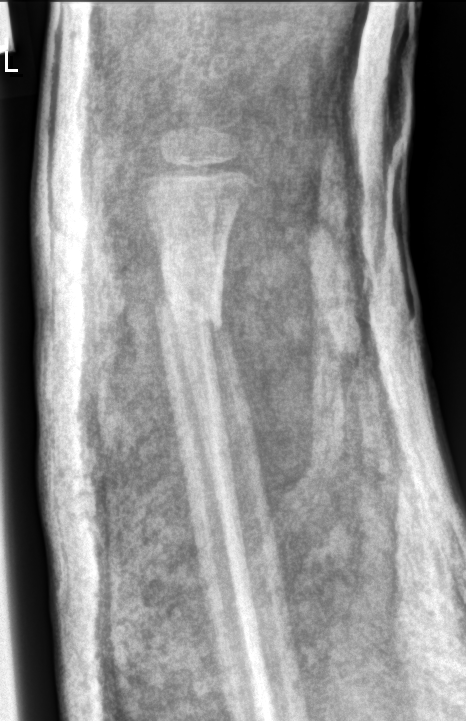
Left wrist XR · lateral view · cast present:
One fracture at [155, 281, 225, 348].
Fracture classified AO/OTA 23-M/3.1.